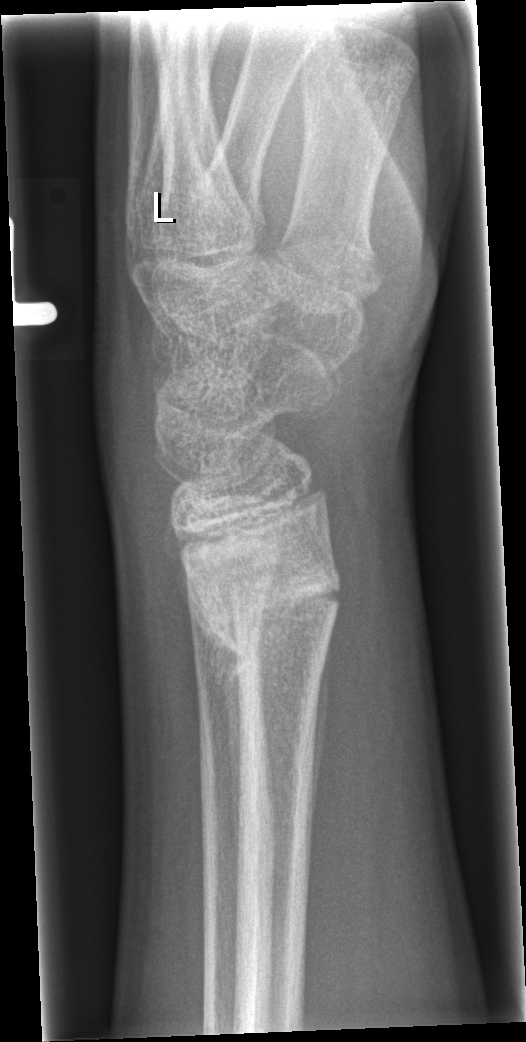
Lateral view | Lt wrist XR | pediatric patient (boy, age 12.4) | follow-up study
• Bone fracture — <182,562>-<346,641>.
• Fracture classified AO/OTA 23r-M/3.1.